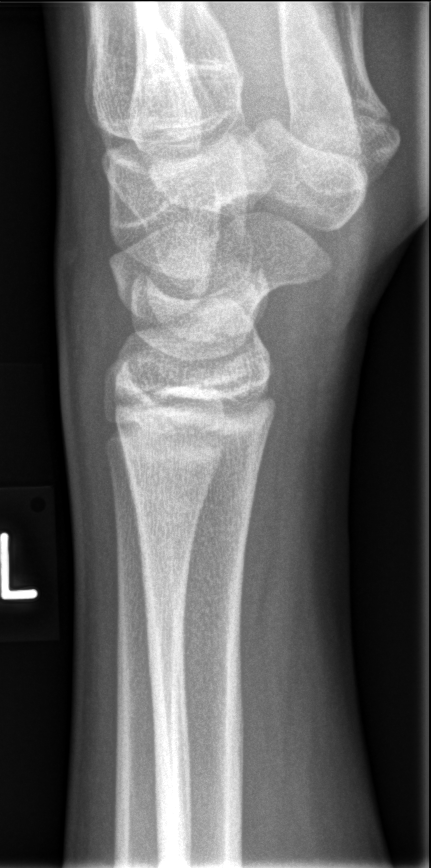 L pediatric wrist radiograph, lateral view, pediatric patient (boy, age 13.8), detector: Siemens:
Findings: No fracture labeled.